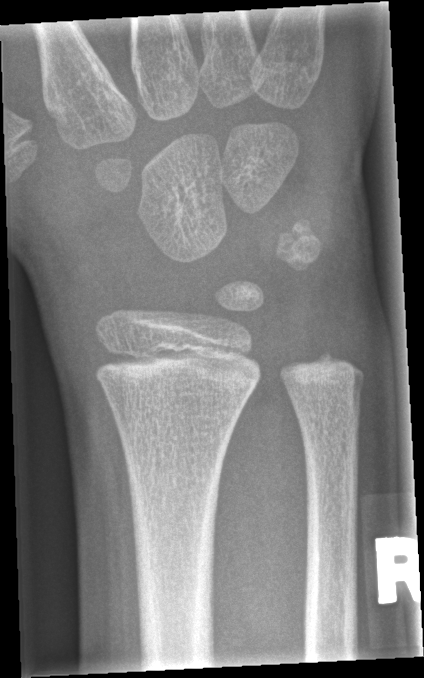 R pediatric wrist radiograph · AP · pediatric patient (male, age 9.9) · acquired on Siemens:
fracture = none labeled